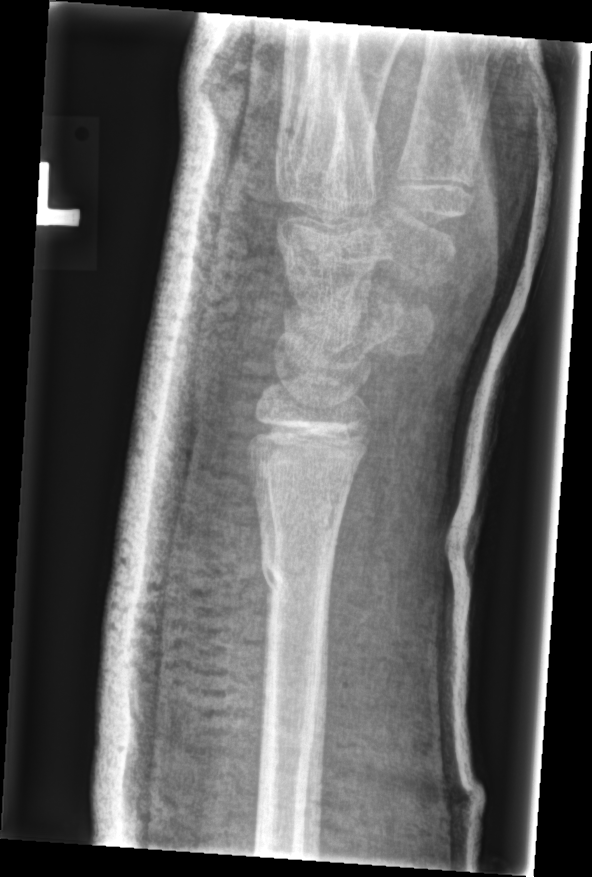
Lateral; Lt wrist X-ray; cast present; image size 592x877 —
Bone fracture = 252 548 336 608